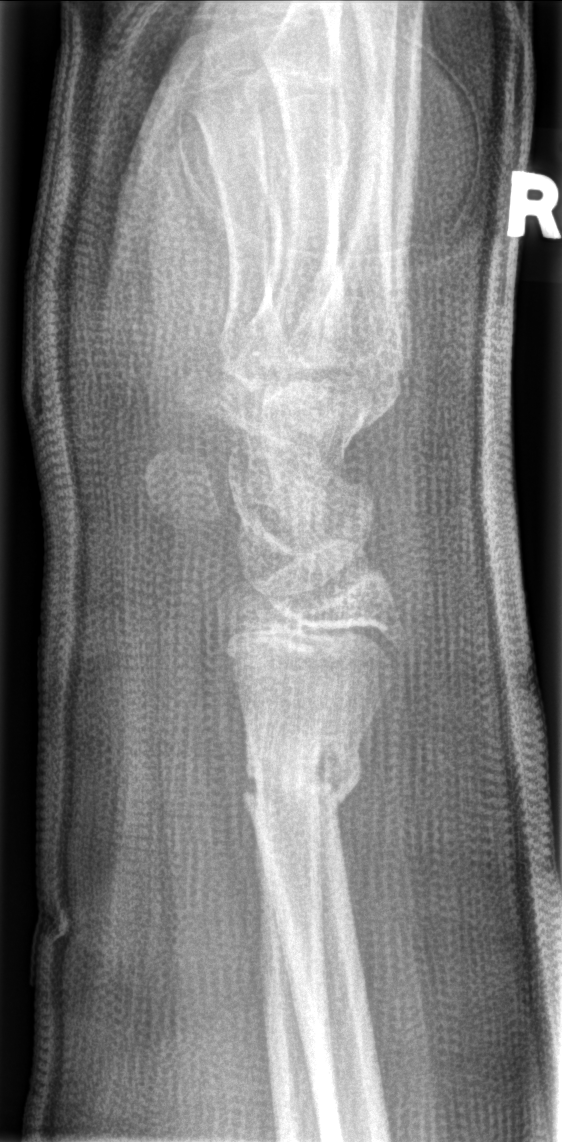

Right wrist plain radiograph of the wrist | lateral projection | age 14.1 y, boy | follow-up | imaged through cast | detector: Siemens —
- Coordinates are [x1, y1, x2, y2] in image pixels.
- Fracture: [239, 720, 368, 832].
- AO code 23r-M/3.1; 23u-E/7.